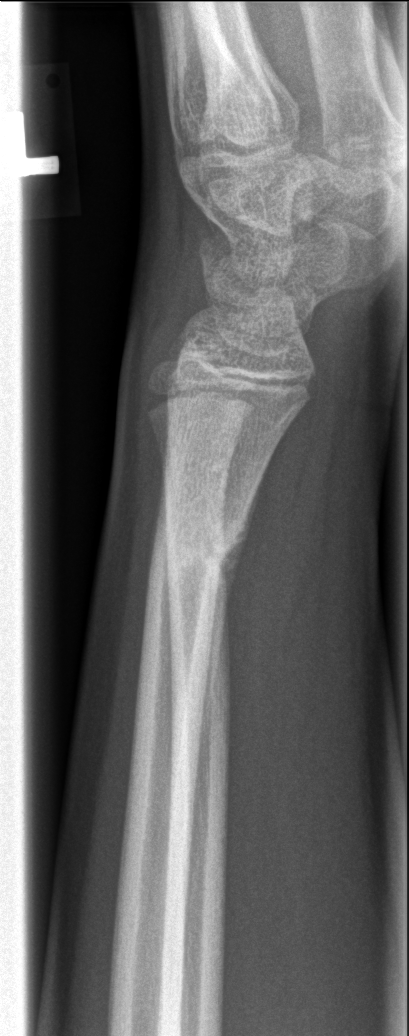

Lt plain radiograph of the wrist | lat projection | subsequent exam | 58.9 mm image width | 409x1036:
Reduced bone mineral density. Fracture classified AO/OTA 23r-M/2.1. Periosteal thickening identified at (200, 448, 273, 752). Fracture: (147, 511, 245, 588).